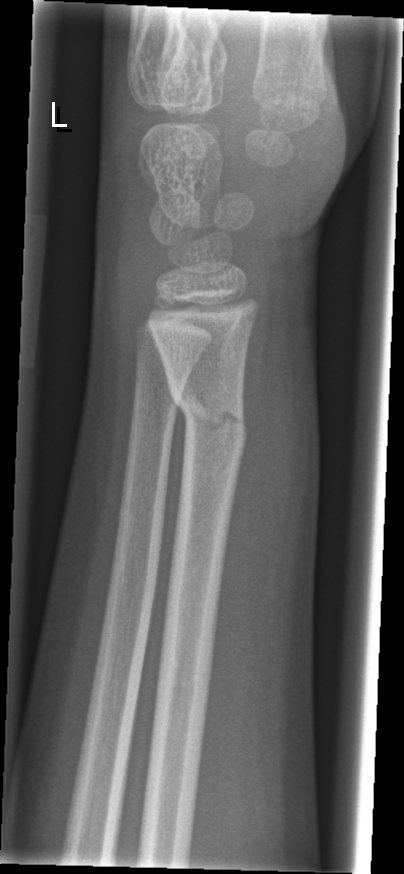
Lat; Lt pediatric wrist radiograph; age 6.9 y, girl; initial study.
Findings: Fracture — [169, 389, 251, 453].